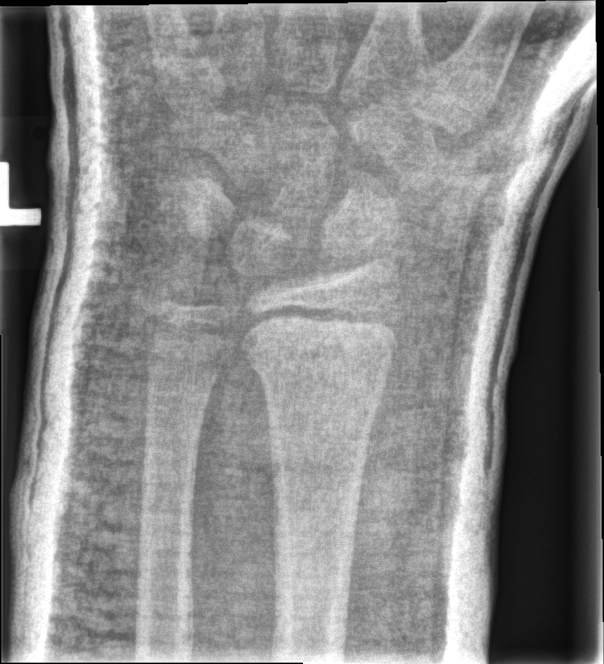 L pediatric wrist radiograph, posteroanterior, pediatric patient (girl, age 10.7), cast present —
Q: Locate any fractures.
A: Fx identified at <244,330>-<396,390>